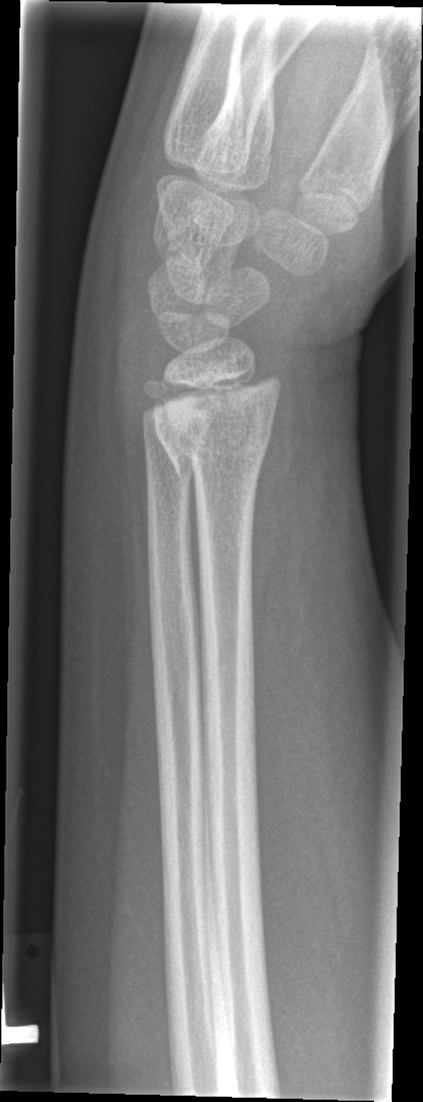

Lateral · L wrist plain film:
Findings: Bone fracture identified at bbox(144, 370, 287, 485). Fracture classified AO/OTA 23r-E/2.1.